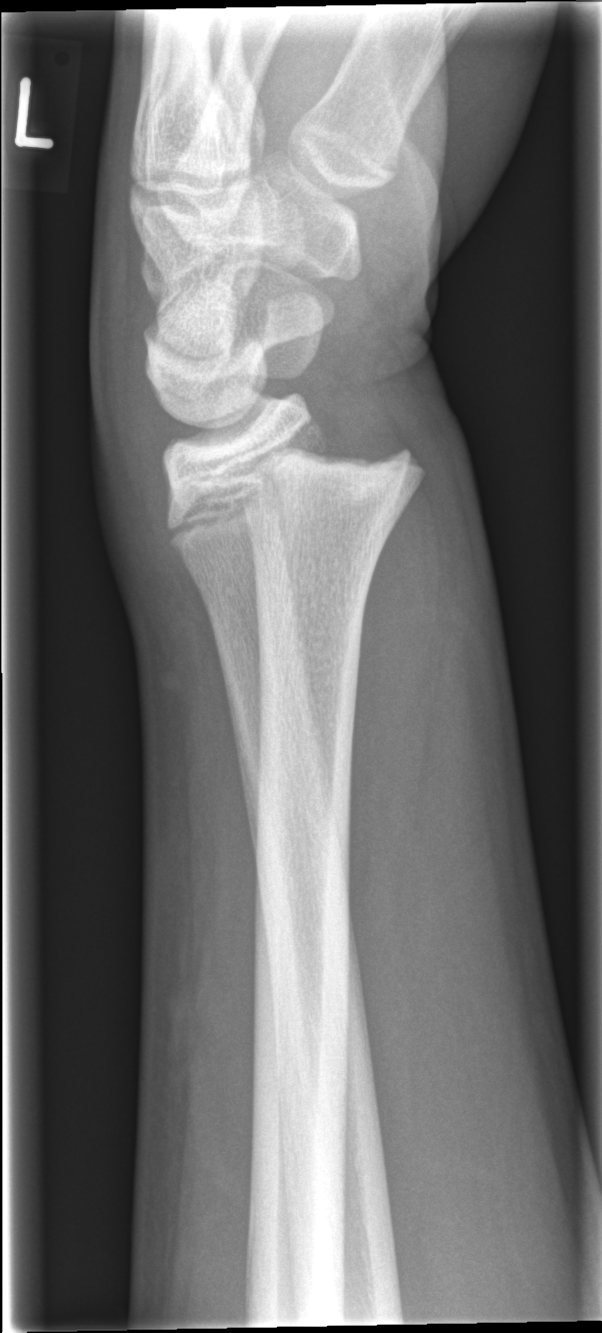

Left plain radiograph of the wrist; lateral projection; presentation radiograph; image 86.7 mm wide
(coordinates are [x1, y1, x2, y2] in image pixels)
Pronator sign: 1 @ (left=342, top=494, right=449, bottom=955)
Bone fracture: (left=159, top=427, right=431, bottom=534)